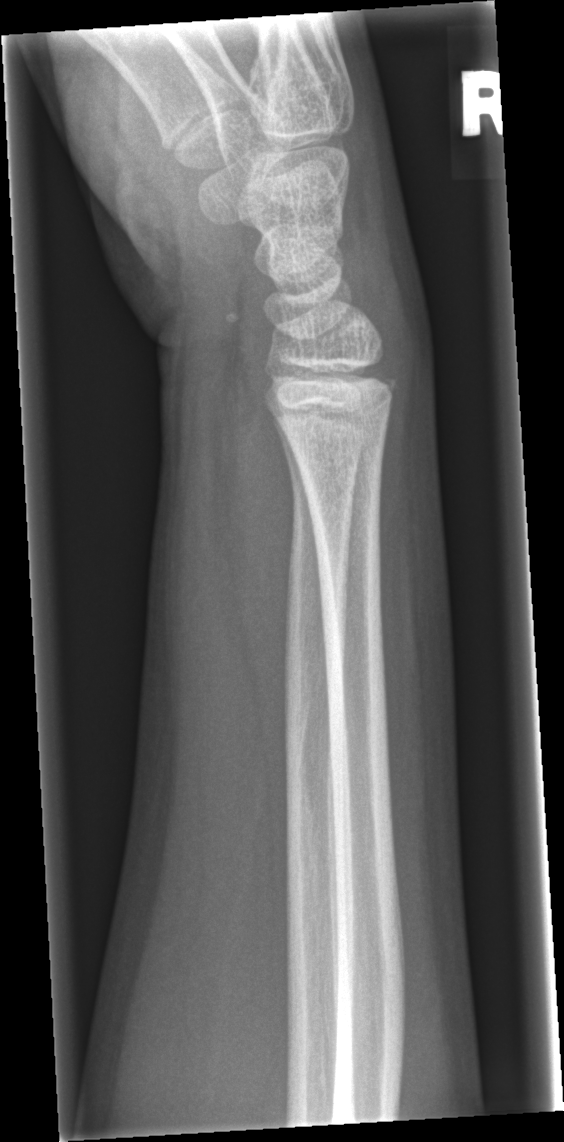 Right wrist plain film · lat view · 12.3y M · findings marked uncertain by the reading radiologist · image 81.2 mm wide · 564x1142.
Findings: No Fx annotated. Pronator quadratus fat-pad sign identified at (left=213, top=352, right=311, bottom=798).